Left wrist radiograph · AP · follow-up study · imaged through cast. 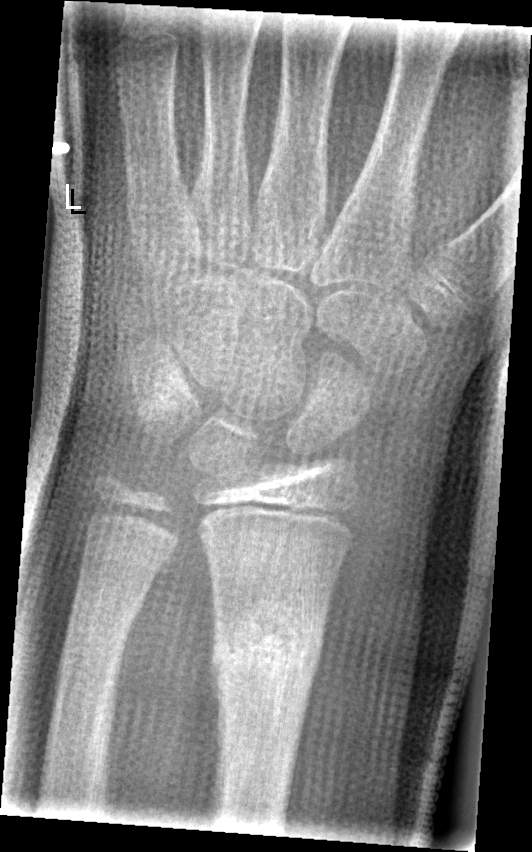 (pixel coordinates, top-left origin, xyxy)
AO code = 23r-M/3.1; 23u-M/2.1
Fracture = [206, 613, 330, 702], [63, 568, 148, 637]
Osteopenia = present